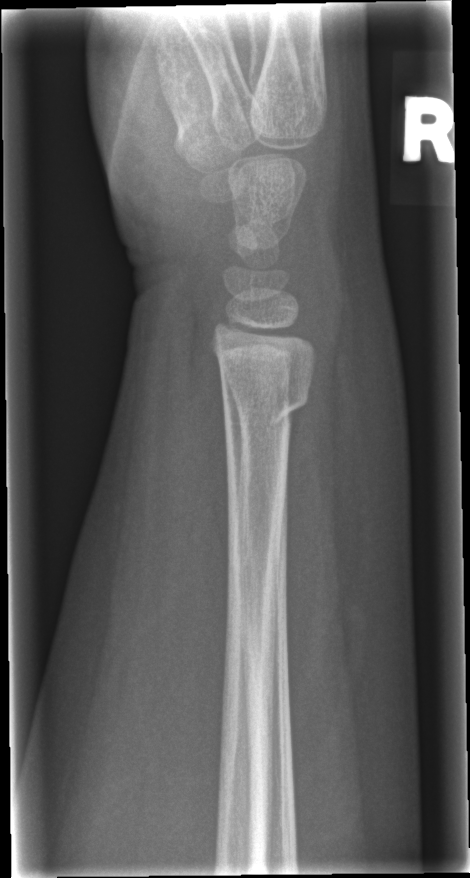

Lat · right wrist plain radiograph of the wrist · 5.2-year-old female · image 67.7 mm wide —
Fracture classified AO/OTA 23r-M/2.1. Fracture: <219,382>-<312,446>.